Rt wrist plain film | PA | presentation radiograph —

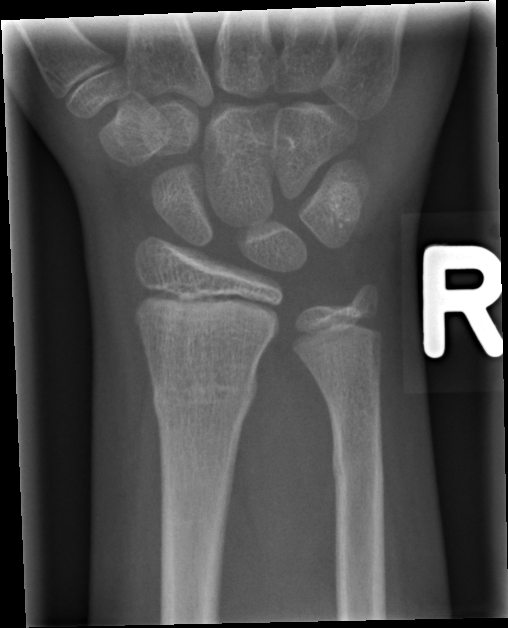 Fractures — bbox(148, 369, 260, 422); bbox(329, 437, 388, 497). AO/OTA classification: 23-M/2.1.